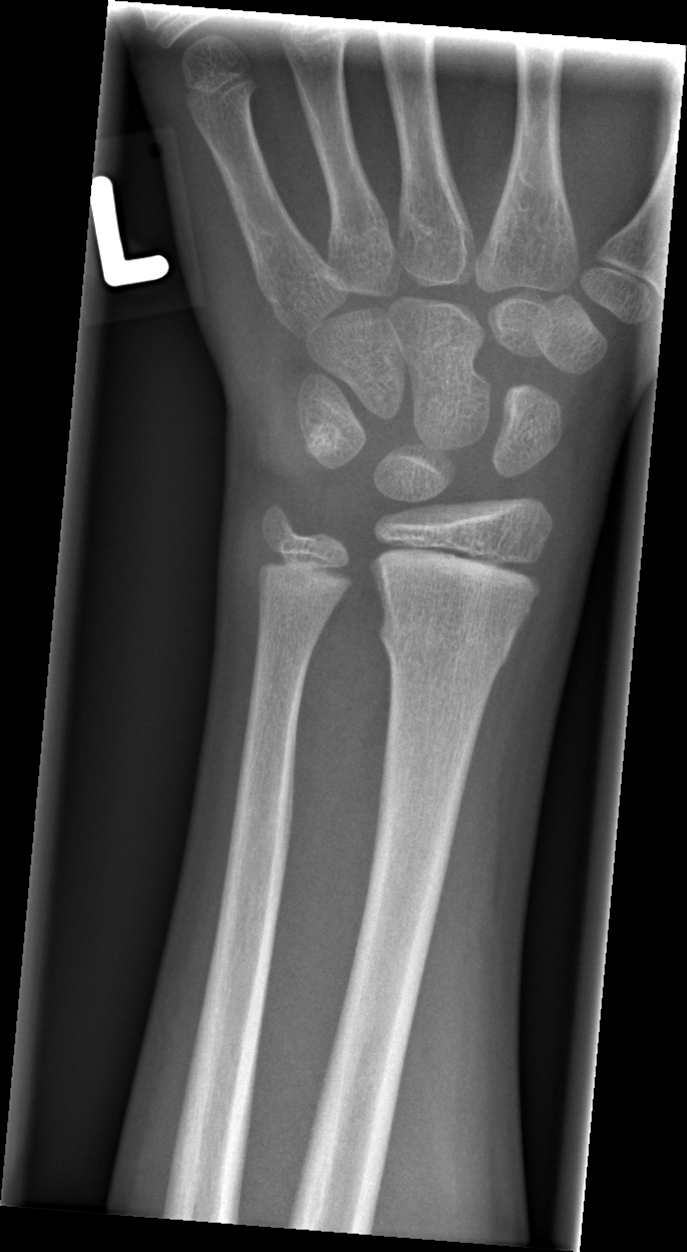 Left wrist radiograph, PA, image width 98.9 mm, 687x1252
AO code: 23r-M/2.1
Fracture: 1 @ (374, 608, 516, 682)